Left wrist plain film; frontal; 13.1-year-old boy; cast present; image 104.4 mm wide.

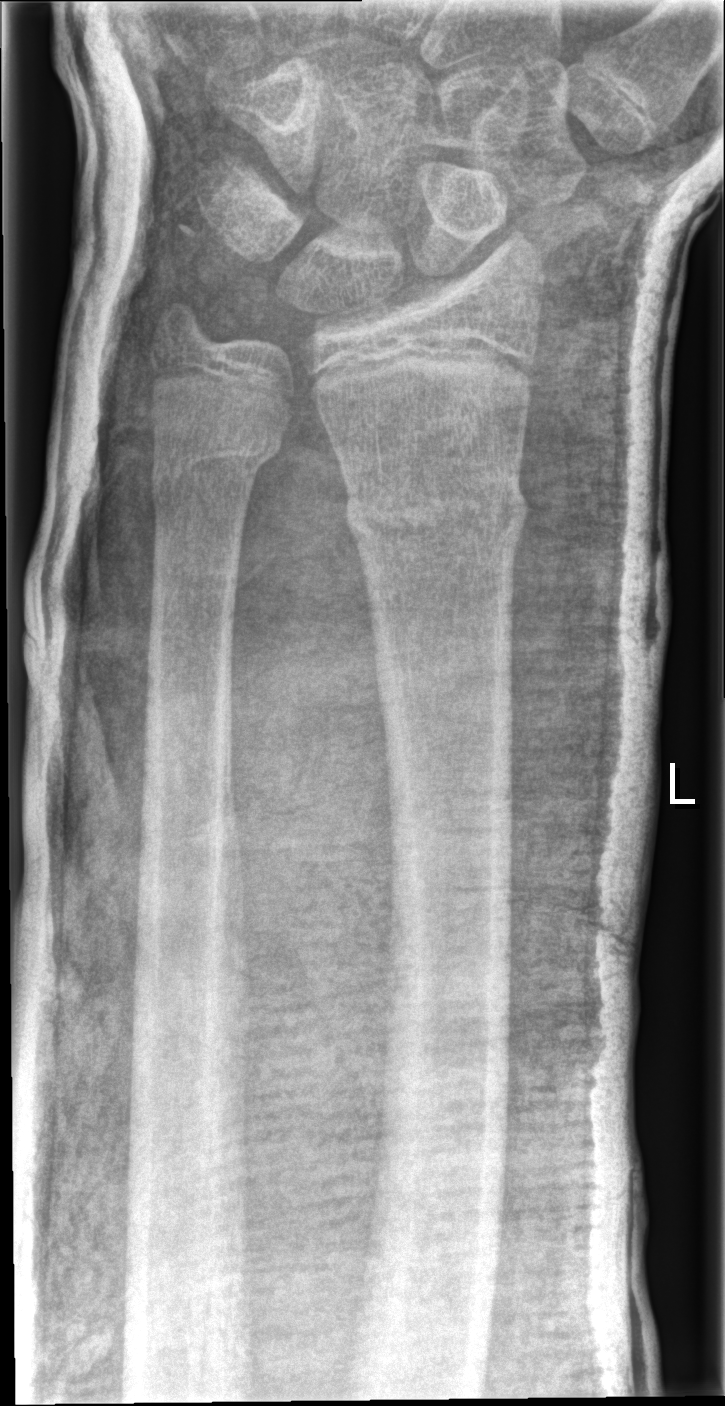

- Fractures — <343,469>-<532,554>; <147,422>-<292,506>.
- AO/OTA classification: 23r-M/3.1; 23u-M/2.1; 23u-E/7.